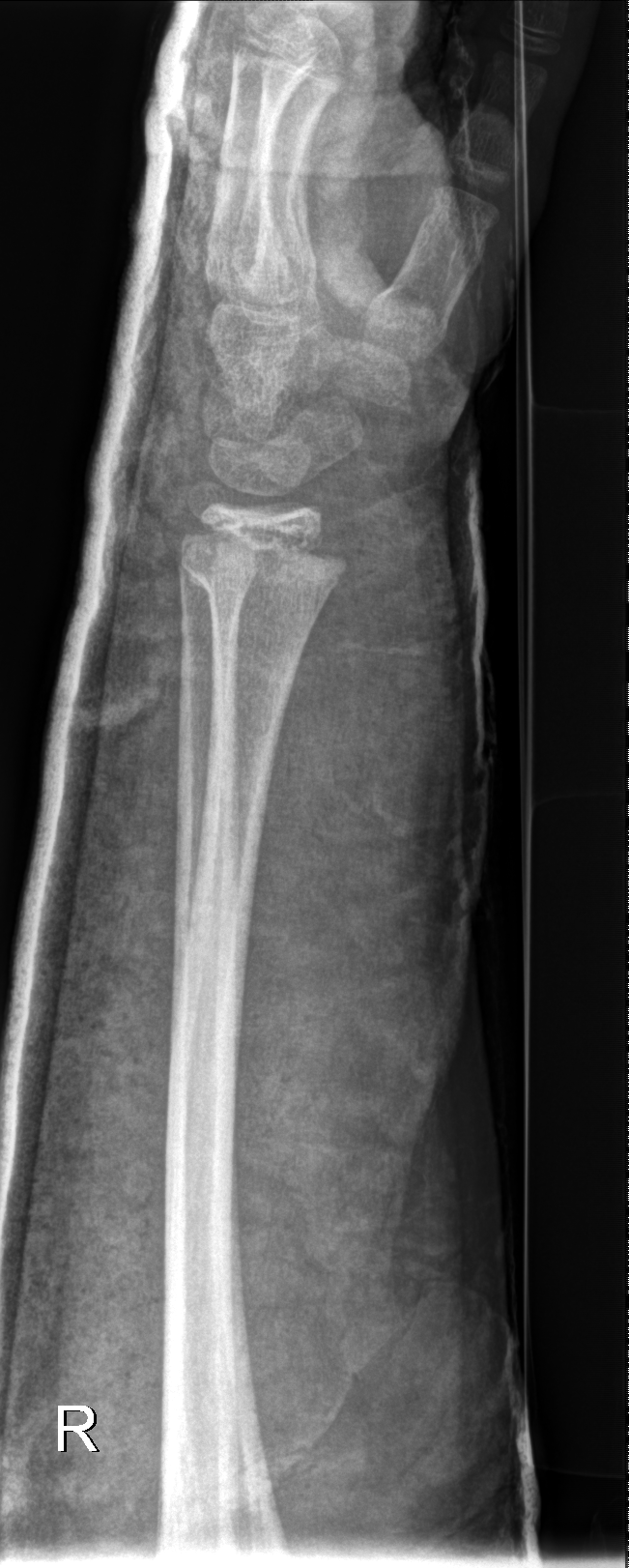
Lat projection | right wrist radiograph | follow-up | cast present | 629 x 1568 px.
(bounding boxes in image-pixel xyxy)
Fx = (left=175, top=527, right=349, bottom=609)